AP view | Lt wrist X-ray | 15.7-year-old male | cast present
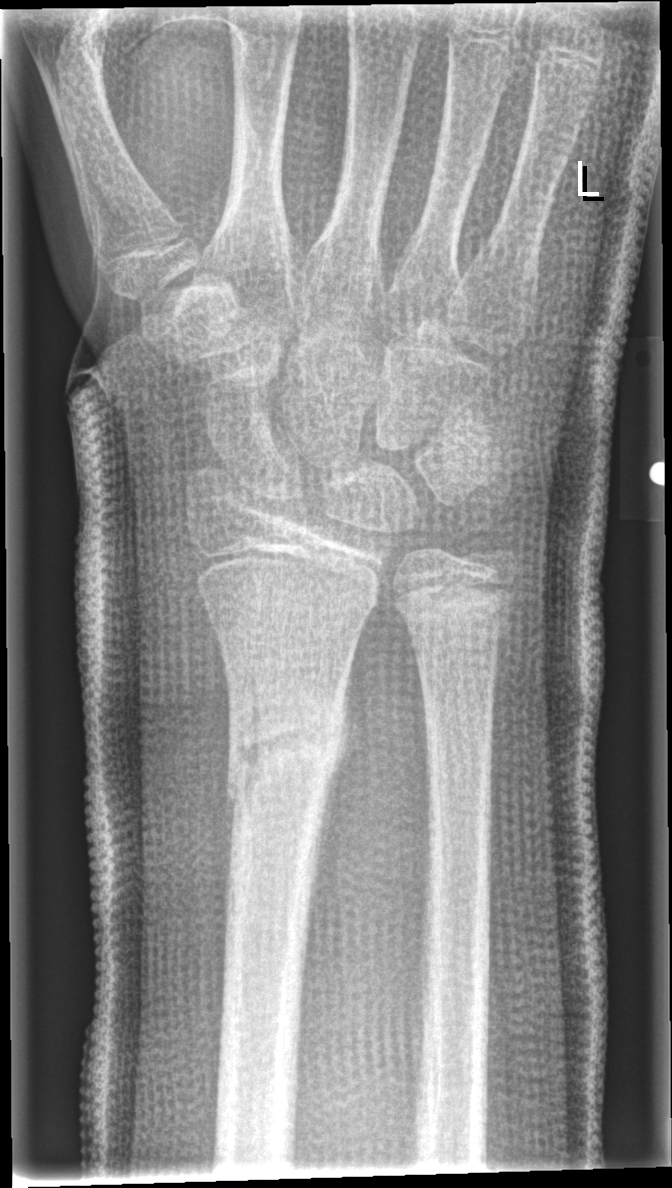

AO code 23r-M/3.1.
Fx identified at (221, 694, 354, 821).